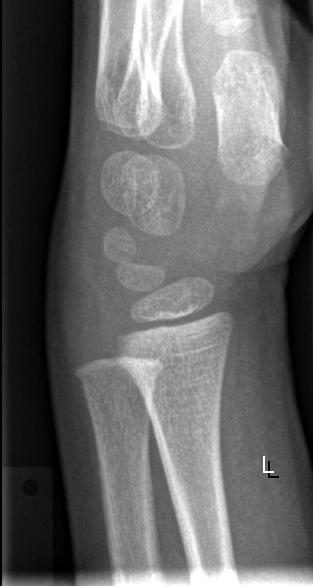

Left wrist radiograph · oblique · image 45.1 mm wide:
No fracture bounding box.